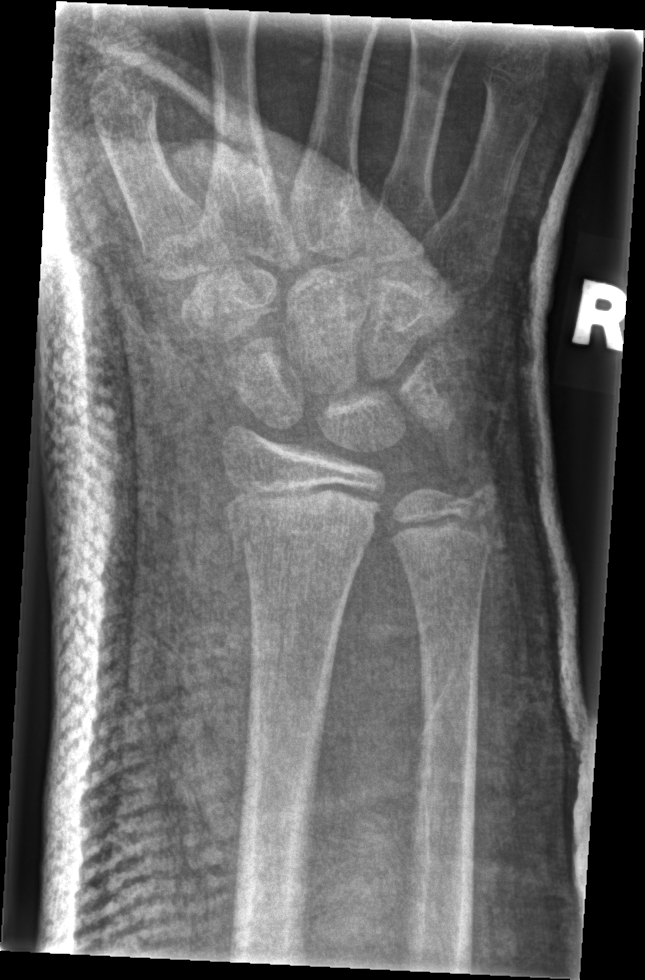 Rt wrist XR | PA projection | follow-up study | cast in situ:
Pixel coordinates, top-left origin, xyxy.
Fracture classified AO/OTA 23r-M/2.1.
Fracture identified at [222, 486, 379, 561].